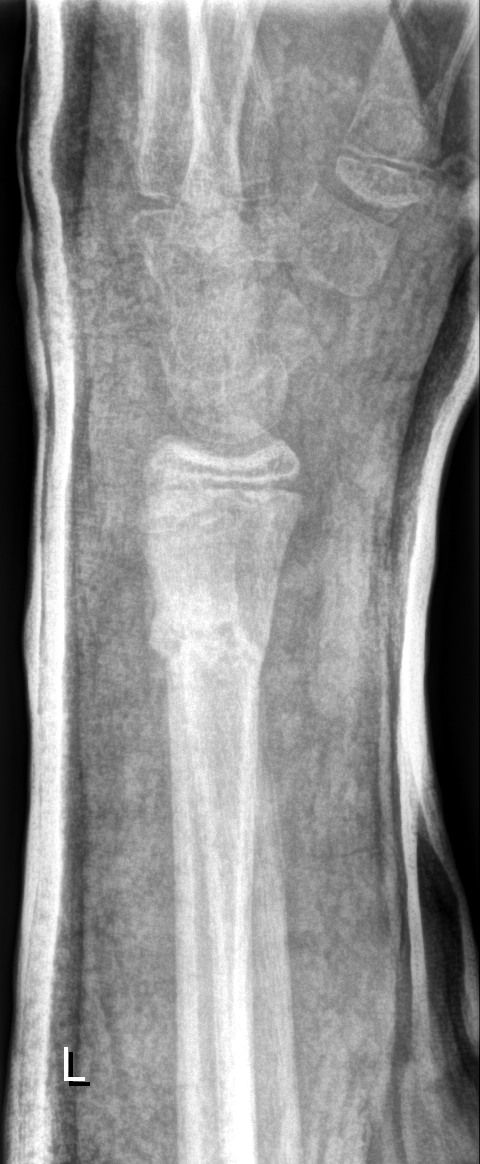 Left wrist X-ray | lateral | cast present.
Fracture classified AO/OTA 23-M/3.1; 23u-E/7.
Fx identified at (left=141, top=575, right=277, bottom=699).